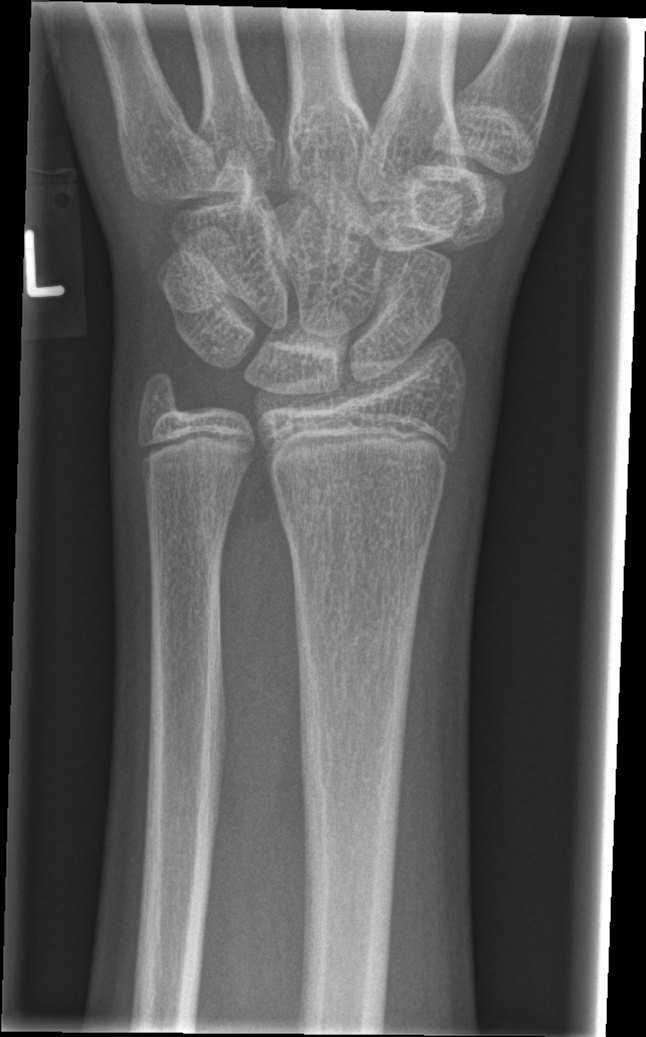
Posteroanterior view, left wrist plain film.
Fx = present but not clearly seen in this view